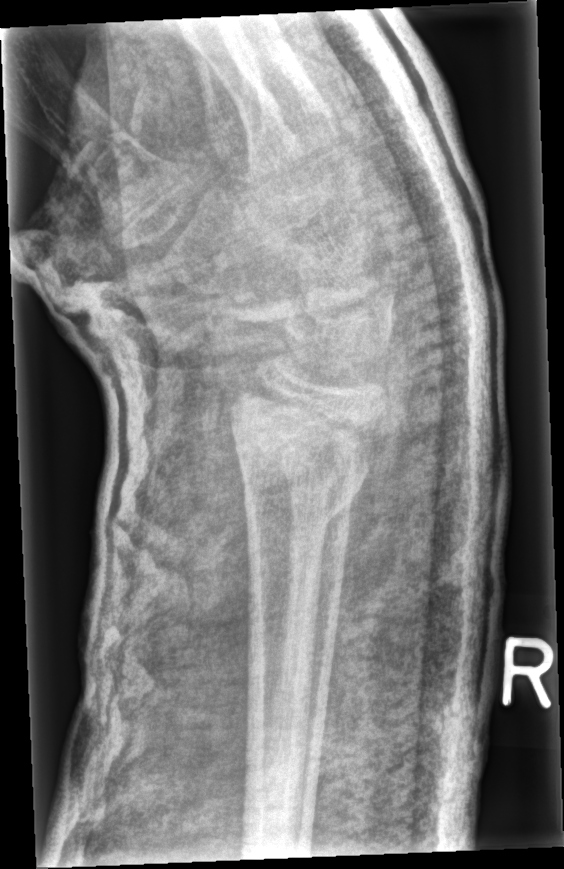

Rt pediatric wrist radiograph | lat view | pediatric patient (girl, age 11.2) | cast in situ | 564x869:
FINDINGS — Bone fracture — (left=224, top=393, right=395, bottom=525).